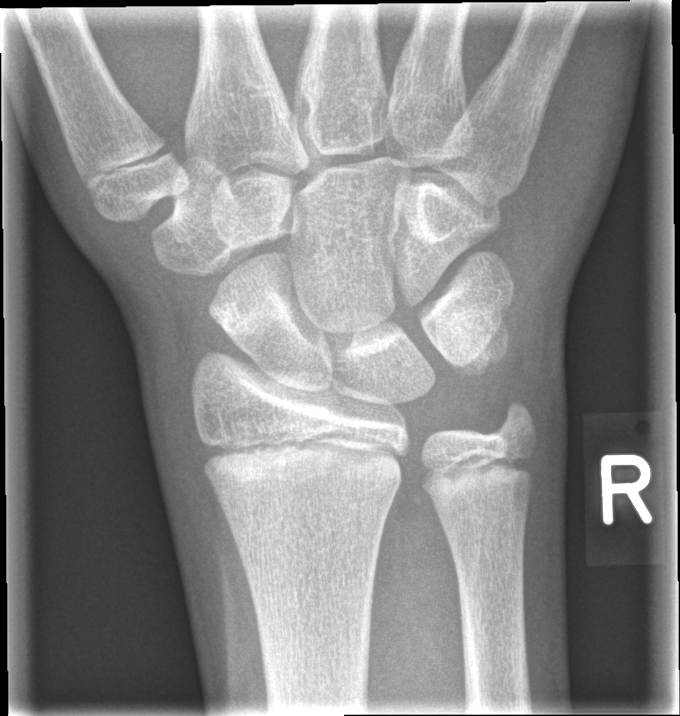

PA view | R wrist XR | age 13.3 y, male | image size 680x716.
fracture: none labeled